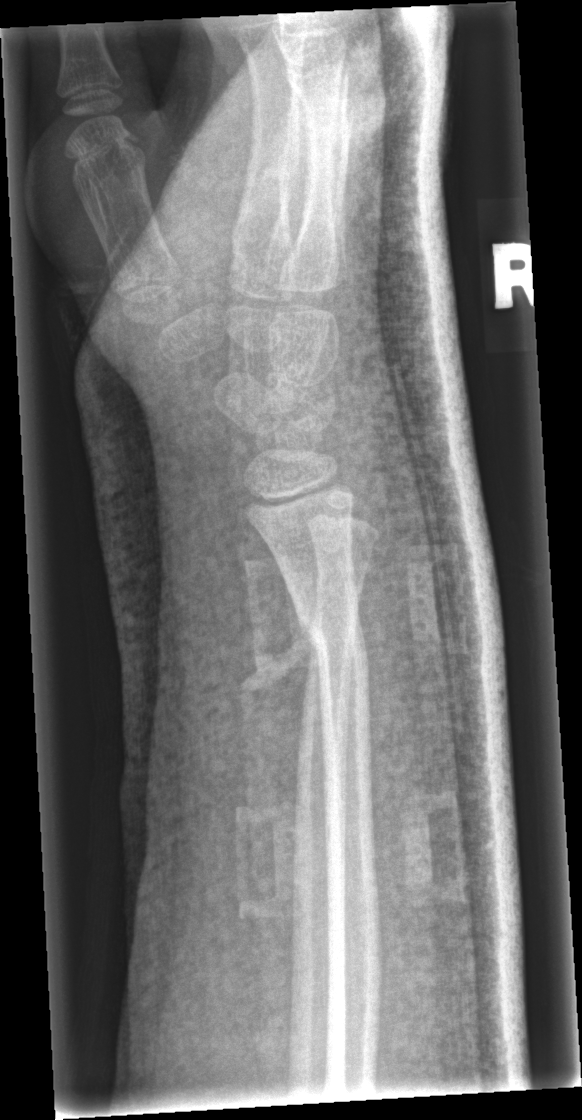

Right plain radiograph of the wrist; lateral; in cast.
Boxes as x1,y1,x2,y2 (top-left / bottom-right, pixel units).
Bone fracture identified at [292, 601, 373, 682].
Fracture classified AO/OTA 23r-M/2.1.